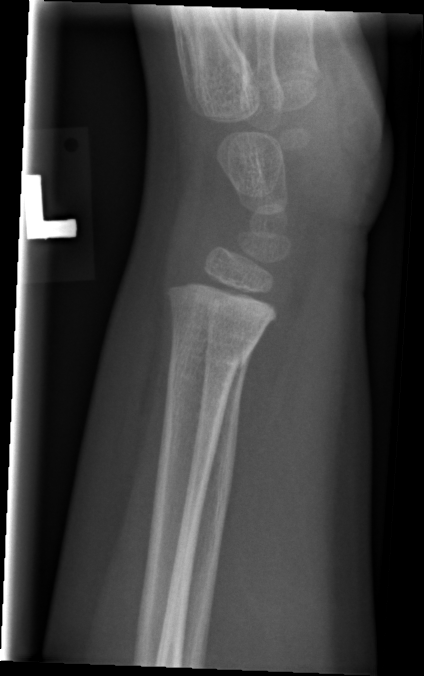

L wrist XR, lateral projection, initial study —
Bone fracture — (left=166, top=331, right=255, bottom=384).
AO/OTA classification: 23r-M/2.1.